Right wrist XR; PA; pediatric patient (boy, age 13.7); cast present:
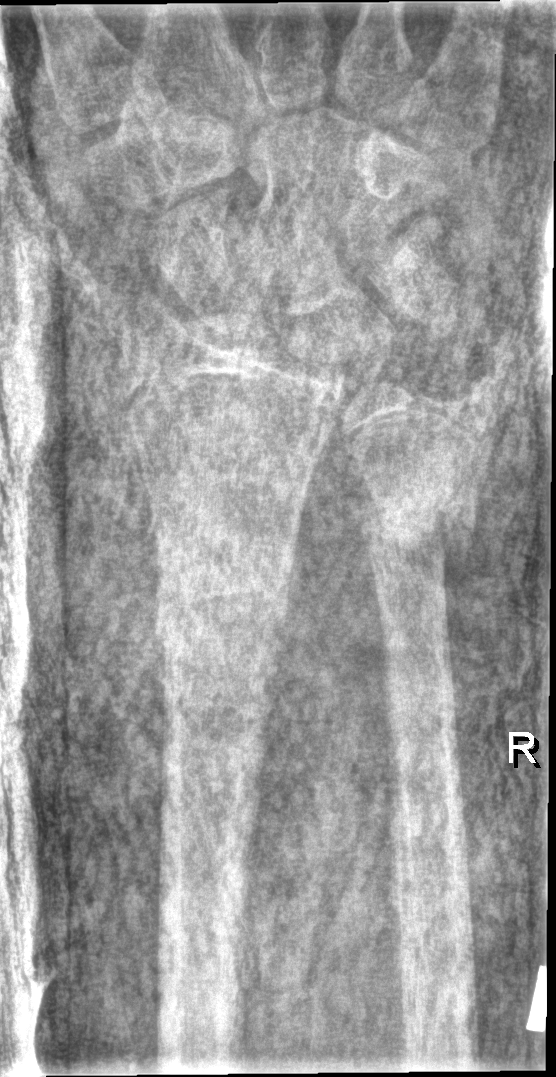

FINDINGS: AO/OTA classification: 23-M/3.1. Two fractures at 149,536,293,656
  359,492,465,565.